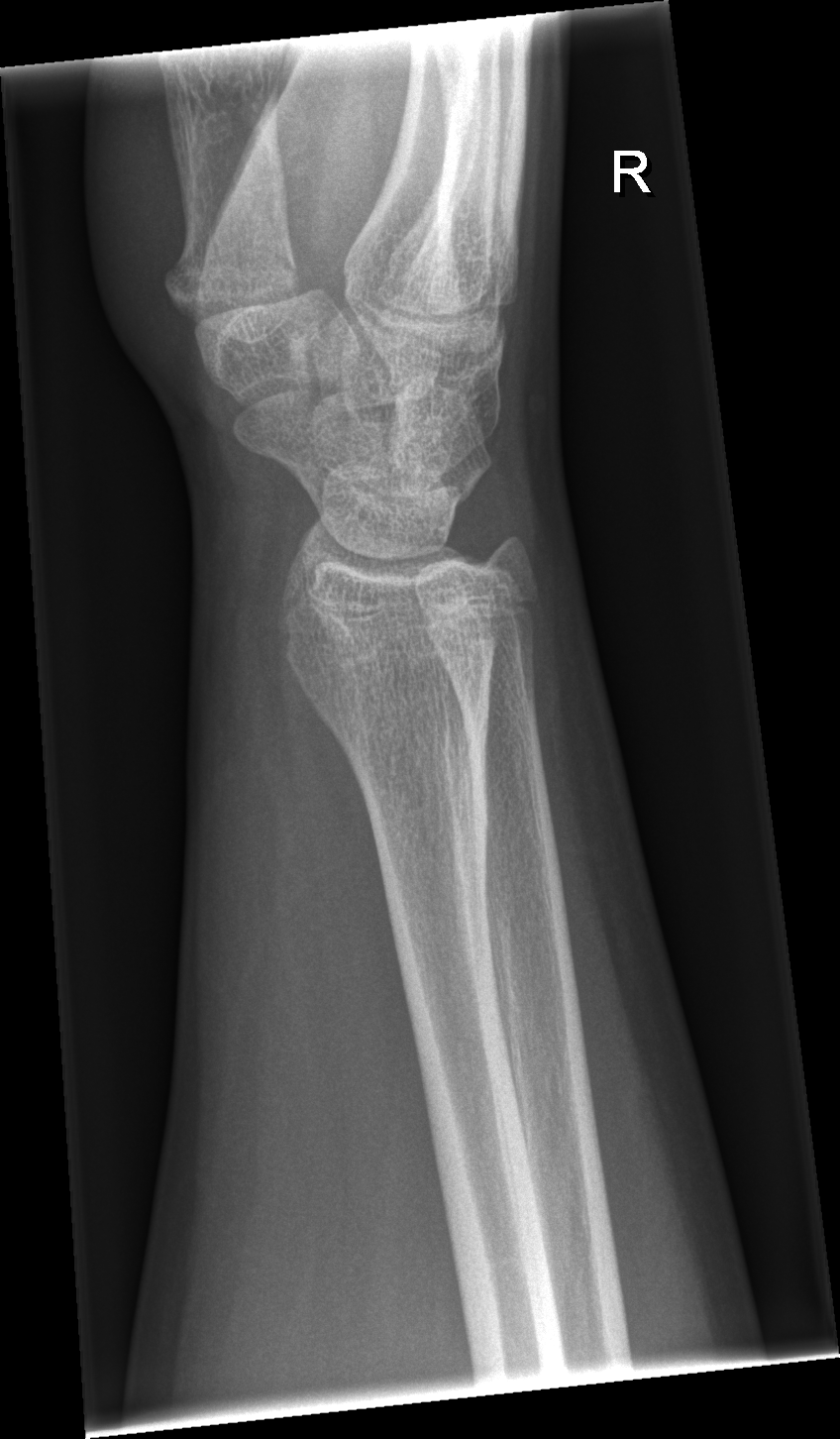 R wrist radiograph | lateral | boy, 13.4 yo | image width 122.1 mm.
fracture: none labeled